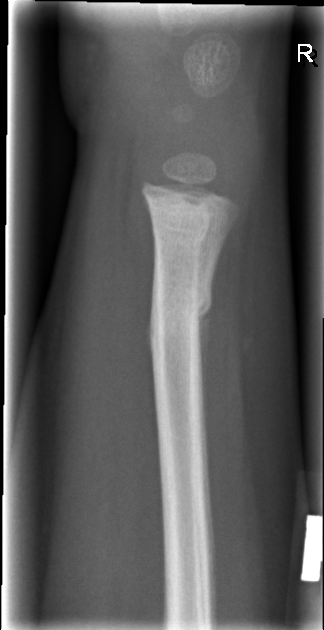
Rt wrist X-ray · lateral view —
- One periosteal thickening at 196 310 210 443.
- Bone fracture identified at 148 281 217 355.
- Osteopenic.
- Fracture classified AO/OTA 23-M/2.1.